PA view, R wrist X-ray, subsequent exam, imaged through cast. 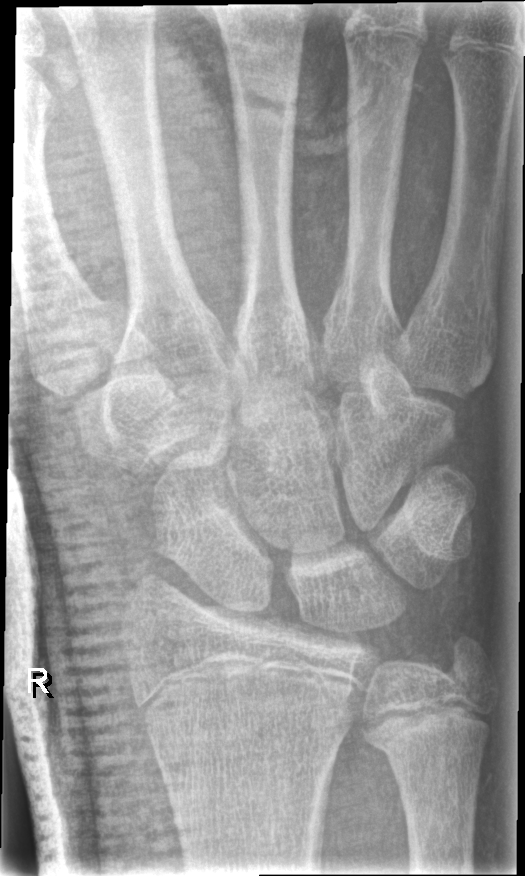

(coordinates are [x1, y1, x2, y2] in image pixels)
AO code: 23u-E/4
Fx: 1 @ 353 641 497 770